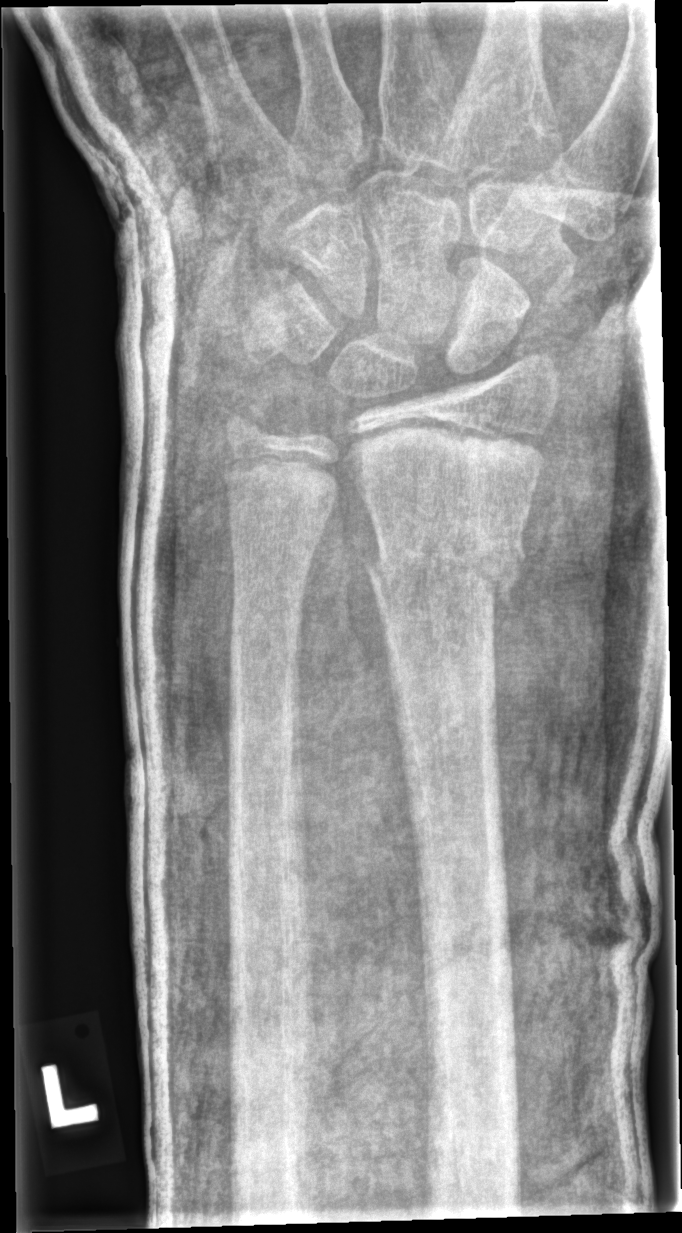
PA projection; left wrist plain film; subsequent exam; 682 by 1233 pixels —
Boxes as x1,y1,x2,y2 (top-left / bottom-right, pixel units).
AO/OTA classification: 23r-M/3.1; 23u-E/7.
Bone fracture identified at 362 530 529 616
  217 400 270 484.